PA/AP view; left wrist XR; pediatric patient (girl, age 3); index exam. 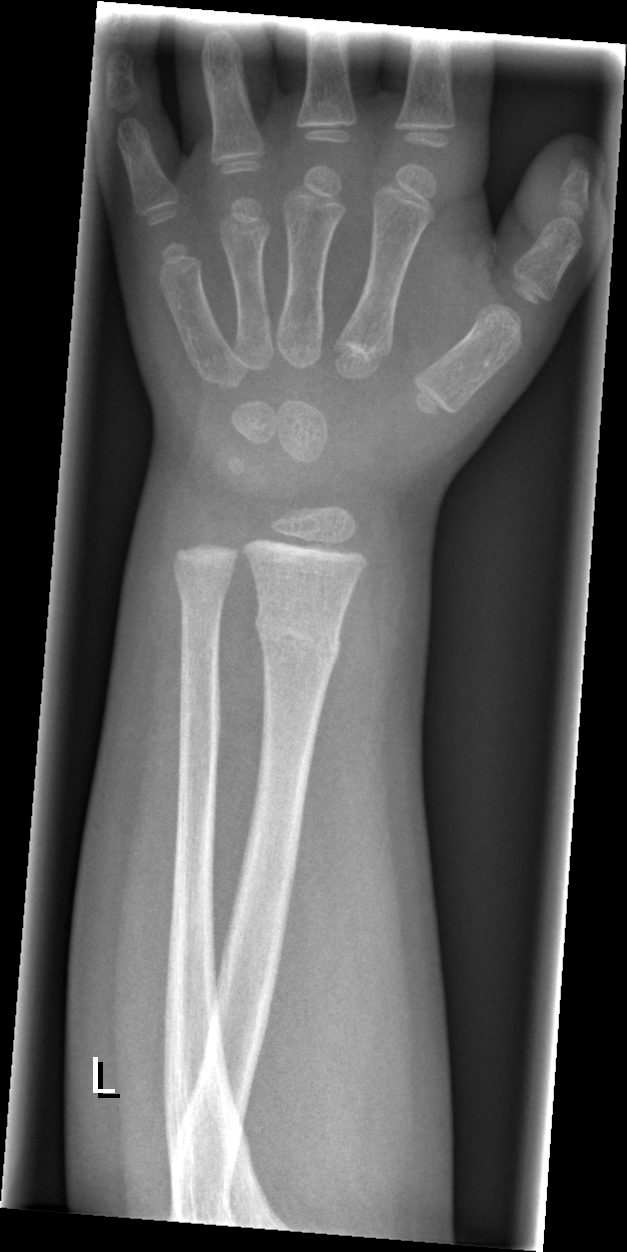

• Bounding boxes in image-pixel xyxy.
• Bone fractures — bbox(253, 604, 344, 666), bbox(170, 562, 235, 609).